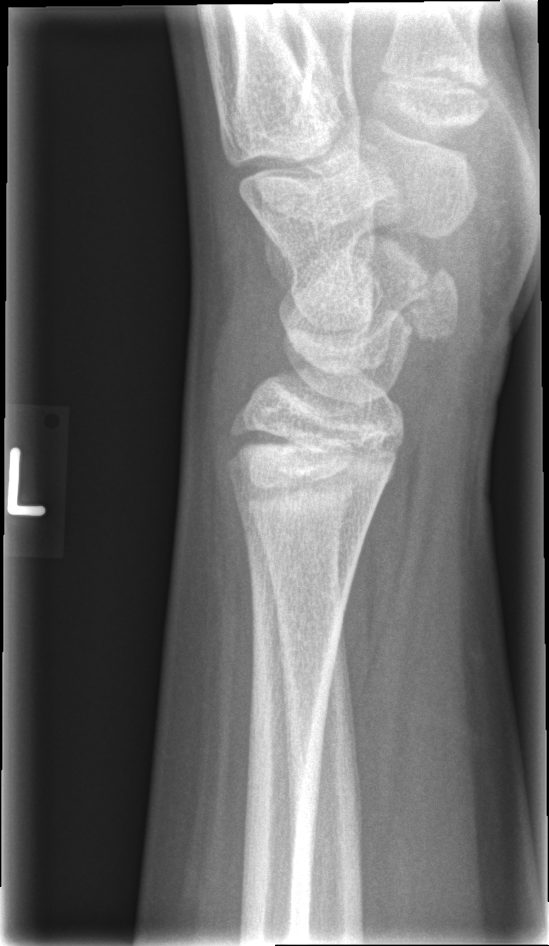

Left wrist XR · lateral projection · presentation radiograph —
bone fracture = none labeled